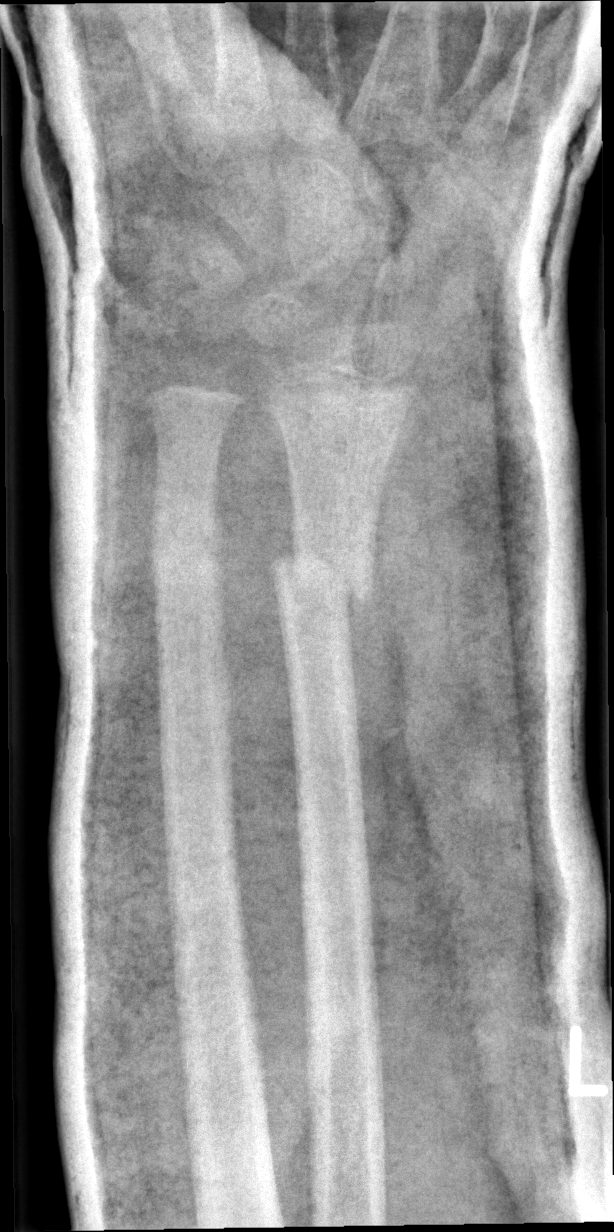
AP view; Lt plain radiograph of the wrist; cast in situ; detector: Siemens; image width 88.4 mm:
{"fracture": "2 @ [x1=270, y1=533, x2=378, y2=615], [x1=149, y1=503, x2=225, y2=597]"}